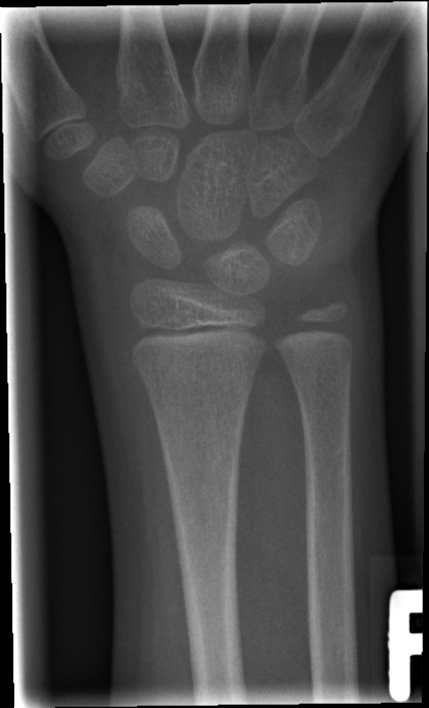 Frontal projection · Rt wrist X-ray · 429x708
No fracture annotation.